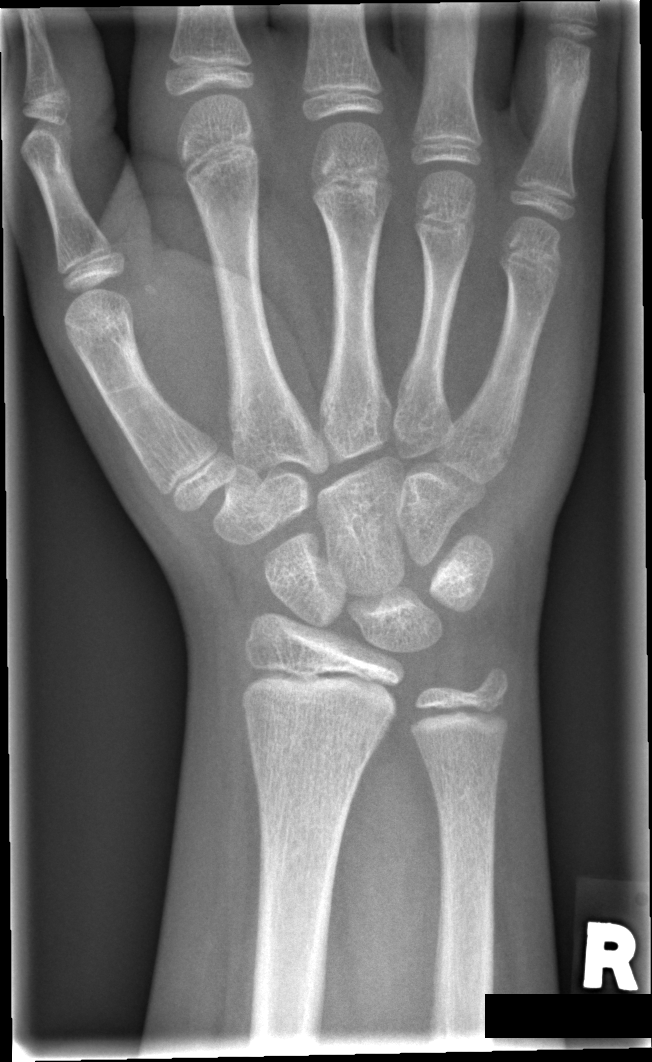

PA view; Rt wrist X-ray; pediatric patient (girl, age 9.3).
{
  "fracture": "present but not clearly seen in this view",
  "ao": "23r-M/2.1"
}